PA/AP view | Lt plain radiograph of the wrist | 11-year-old male | initial study 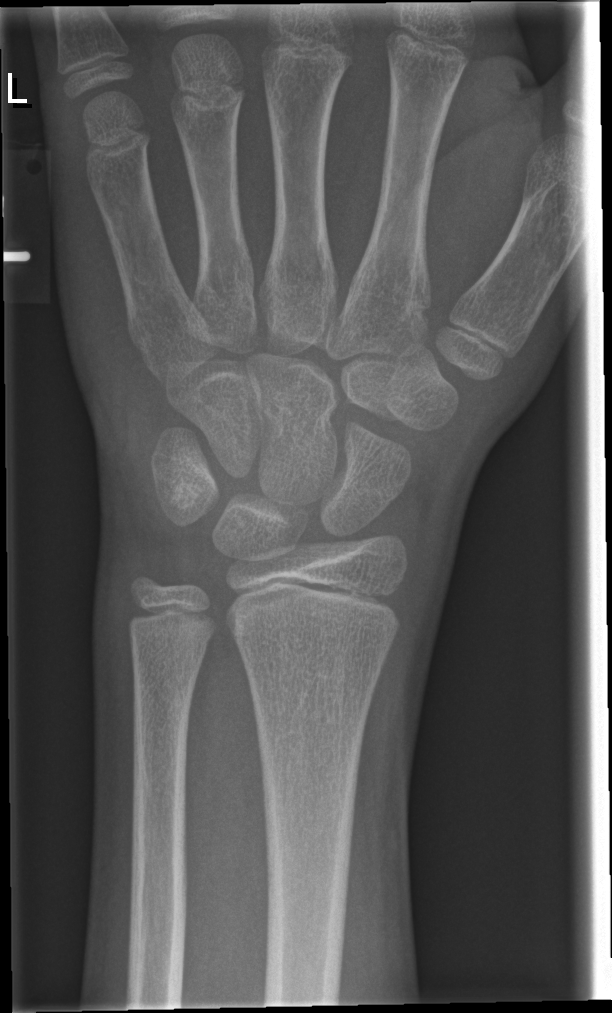

* No fracture bounding box.